Right wrist XR; lat projection; 8.3-year-old boy
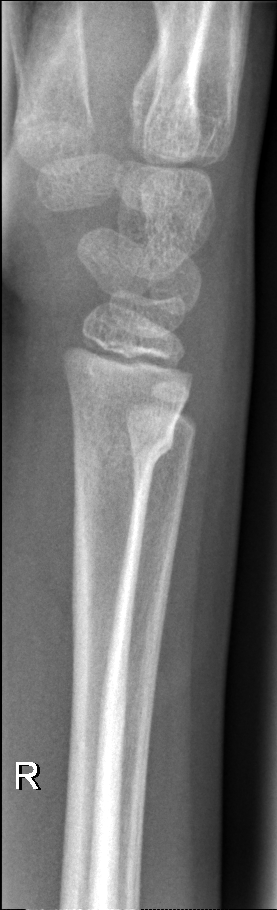

bone fracture = 68 413 180 476
AO/OTA = 23r-M/2.1